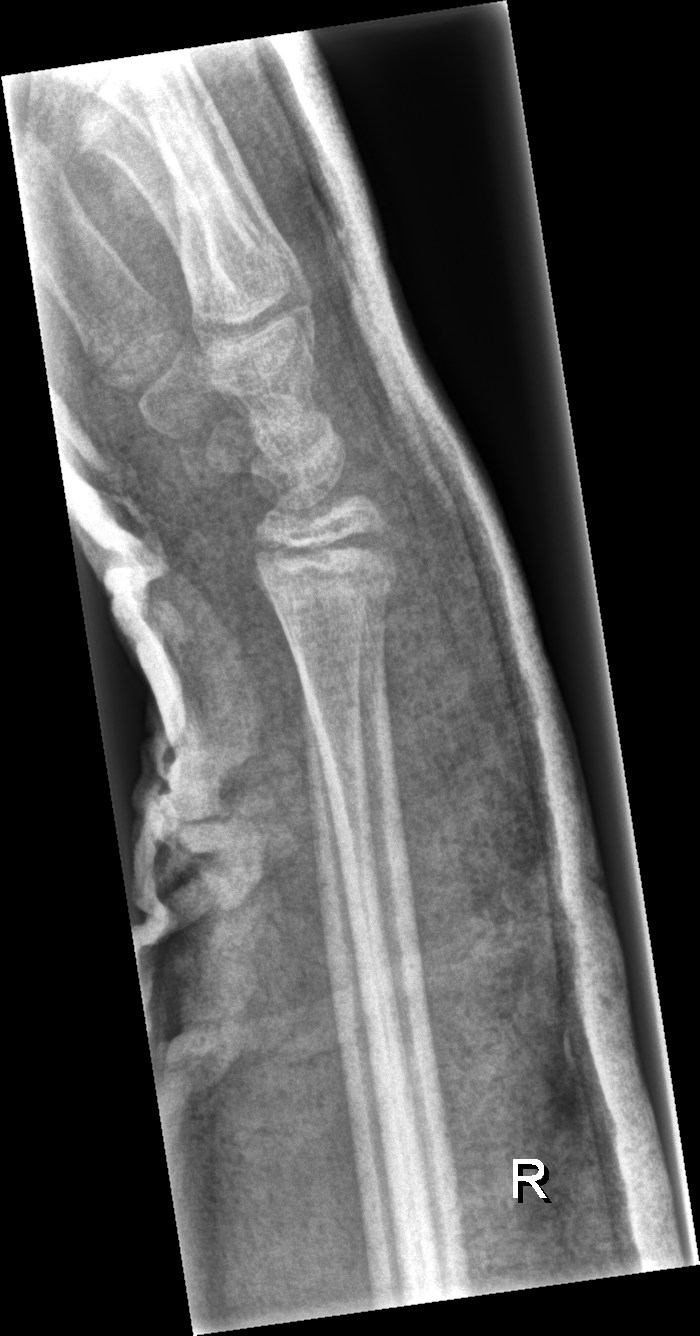

Lateral | R plain radiograph of the wrist | 9.7y F | imaged through cast
* Boxes as x1,y1,x2,y2 (top-left / bottom-right, pixel units).
* Fracture classified AO/OTA 23r-E/2.1; 23u-E/7.
* Fx identified at bbox(248, 529, 403, 626).